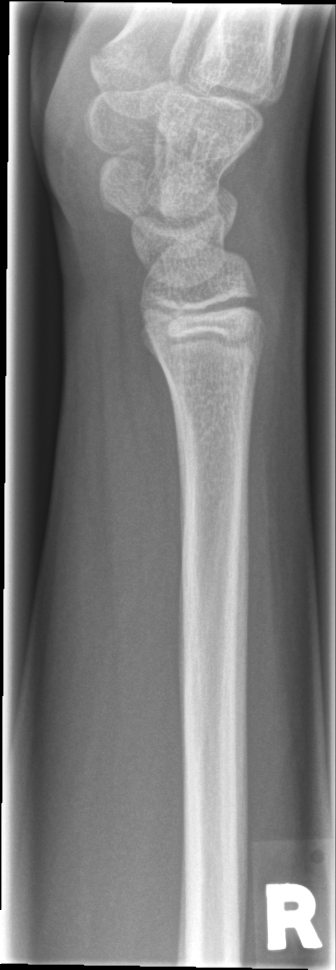
Right wrist radiograph | lat.
No fracture bounding box.